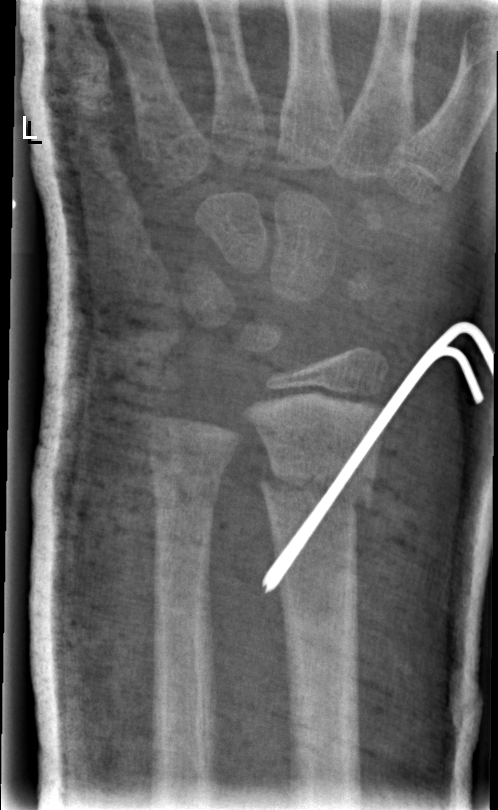
PA, Lt wrist radiograph, 6.7y M, in cast, 498 x 810 px —
- AO code 23r-M/3.1; 23u-M/2.1.
- Hardware — (left=252, top=310, right=497, bottom=597).
- Fx — (left=257, top=454, right=380, bottom=517); (left=144, top=448, right=227, bottom=501).